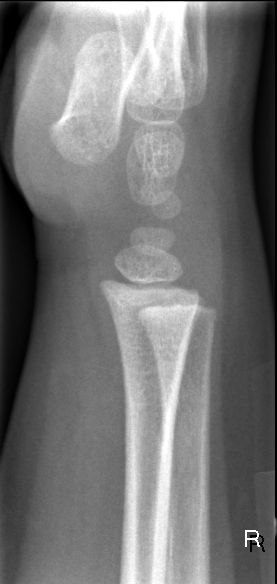
Lat view · right wrist plain film · 277 by 584 pixels.
* Fracture: none labeled.